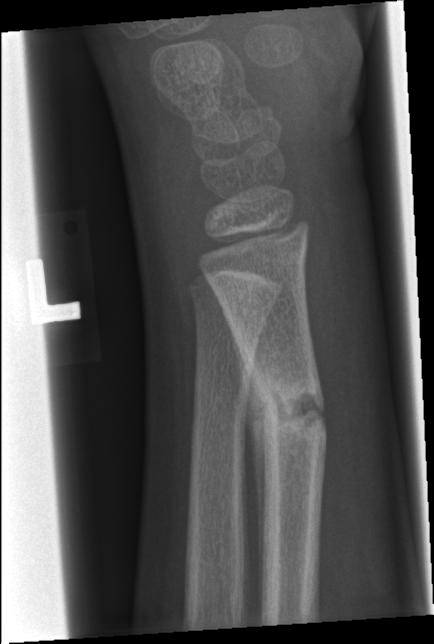
Lt wrist X-ray; lateral —
(bounding boxes in image-pixel xyxy)
Q: What is the AO/OTA classification?
A: AO/OTA classification: 23r-M/3.1
Q: Is there a fracture?
A: One bone fracture at (left=245, top=367, right=330, bottom=452)
Q: Locate any periosteal reaction.
A: Periosteal reaction: (left=231, top=317, right=268, bottom=550)